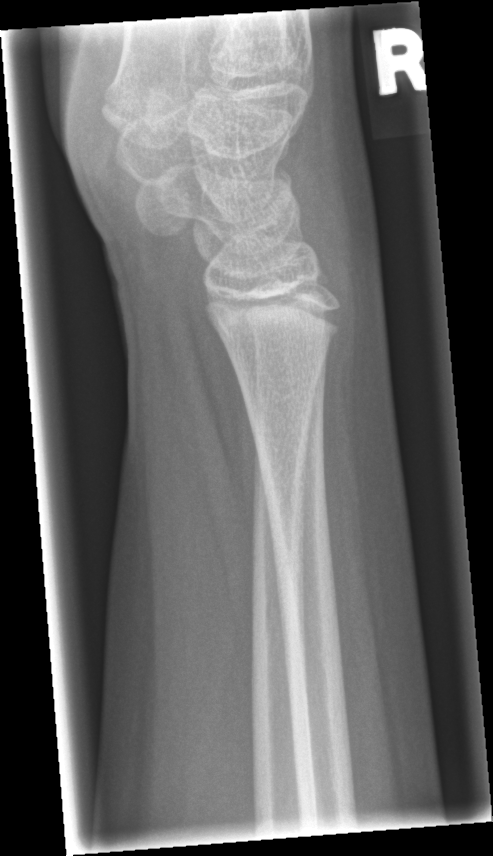 R wrist XR; lat; acquired on Siemens:
Q: Any fracture seen?
A: Fx: none